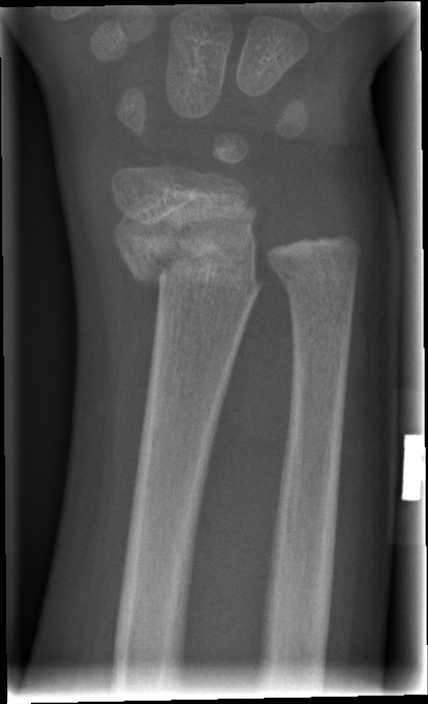 Right wrist radiograph; frontal projection; pediatric patient (male, age 7.6):
Coordinates are [x1, y1, x2, y2] in image pixels.
Bone fracture identified at <111,209>-<269,302>, <268,253>-<361,303>.
AO/OTA classification: 23r-M/3.1; 23u-M/2.1.